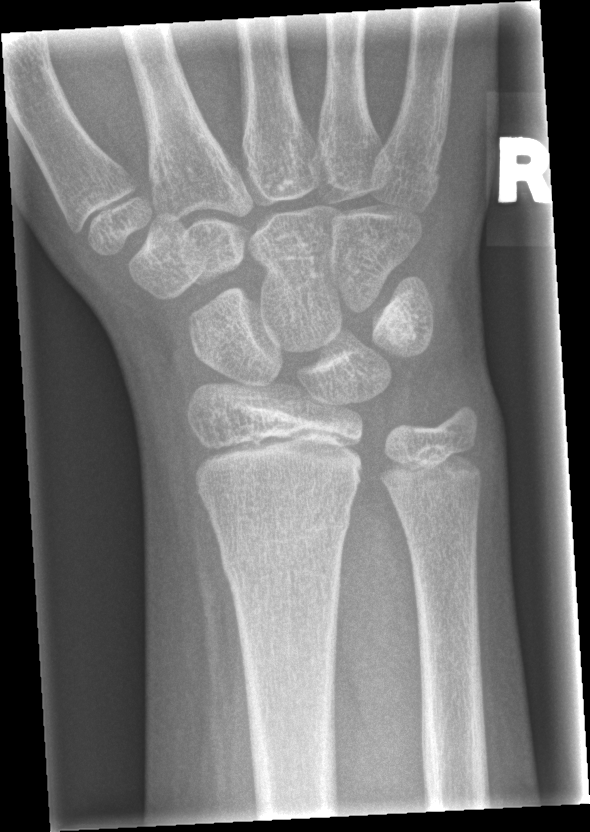
Rt plain radiograph of the wrist, PA, image 85.0 mm wide
AO code 23r-M/2.1. One fracture at (left=216, top=506, right=353, bottom=586).